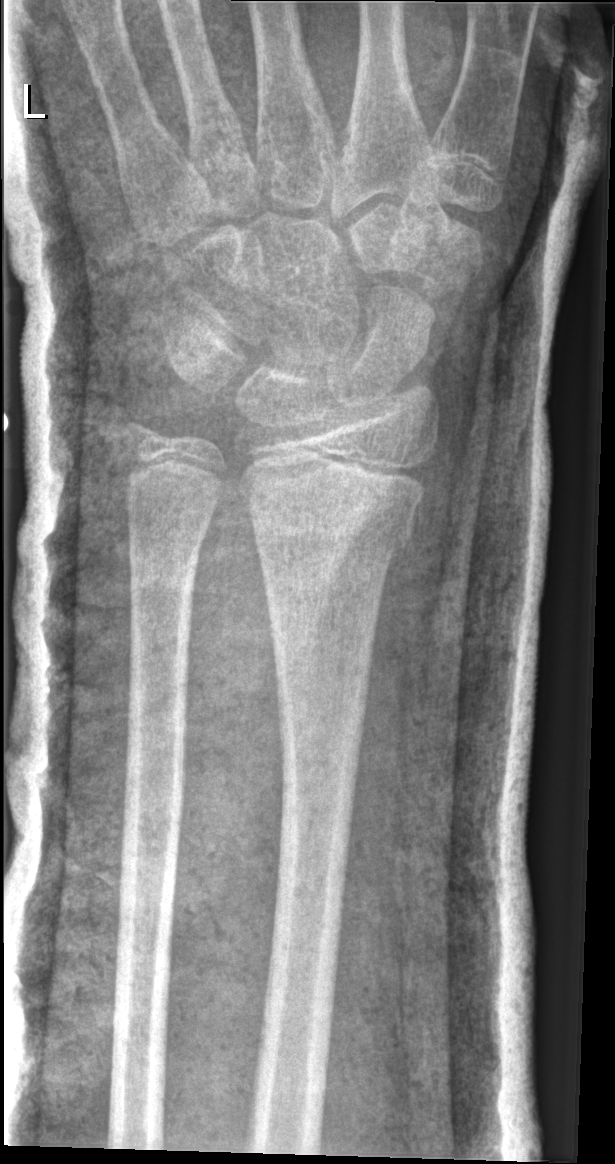

PA/AP, left wrist radiograph, female, 11.5 yo, cast present —
Findings: (boxes as x1,y1,x2,y2 (top-left / bottom-right, pixel units)) Bone fracture — [x1=355, y1=460, x2=430, y2=559]. Fracture classified AO/OTA 23r-E/2.1.